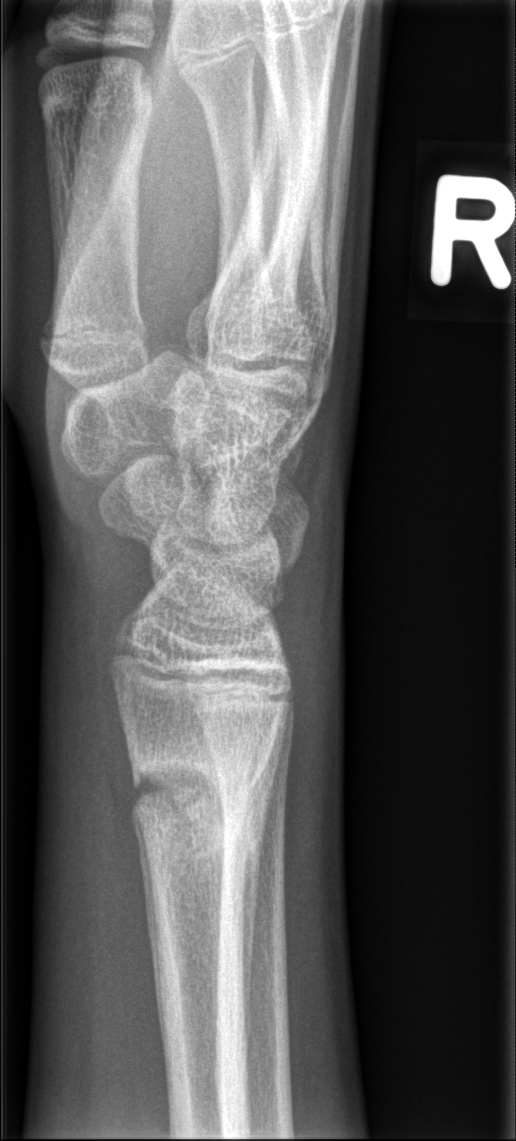

Lateral view; right pediatric wrist radiograph; follow-up study; in cast —
Pixel coordinates, top-left origin, xyxy. Periosteal new bone — (235, 706, 288, 1057), (131, 805, 169, 1080). AO/OTA classification: 23r-M/3.1; 23u-E/7. Fx: (124, 740, 270, 856). Osteopenic.